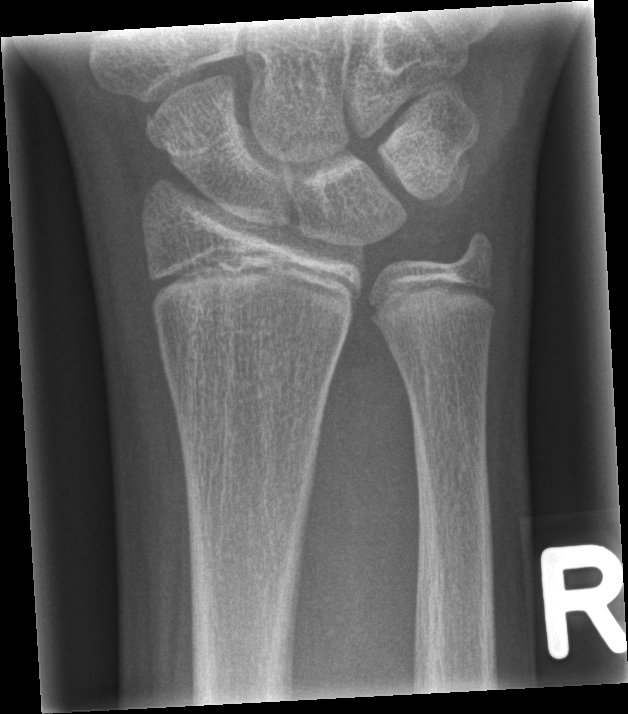 Right wrist plain film · frontal:
(bounding boxes in image-pixel xyxy)
Fx: 1 @ (left=139, top=106, right=187, bottom=162)